Lat | L wrist plain film | age 16.2 y, boy.

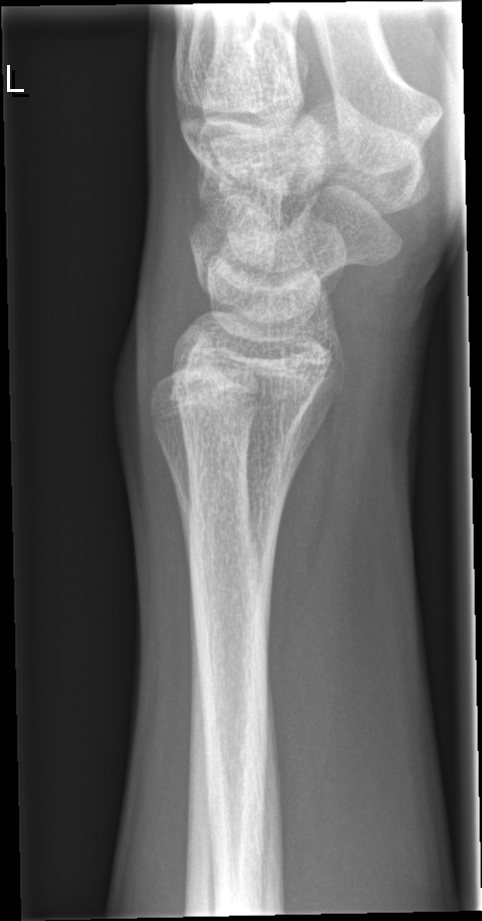
Findings: No fracture bounding box.